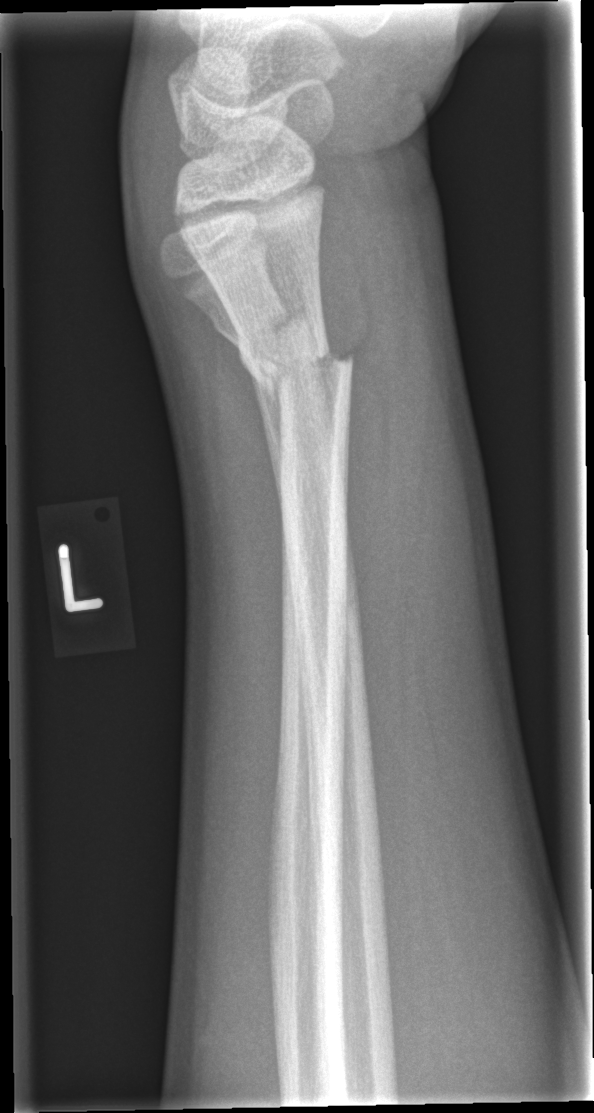

Lt wrist XR · lateral view · 594 by 1113 pixels:
Findings: Bone fracture identified at (206, 298, 324, 391) (257, 335, 359, 427). AO/OTA classification: 23-M/3.1.